Lateral view · Lt wrist plain film · presentation radiograph:

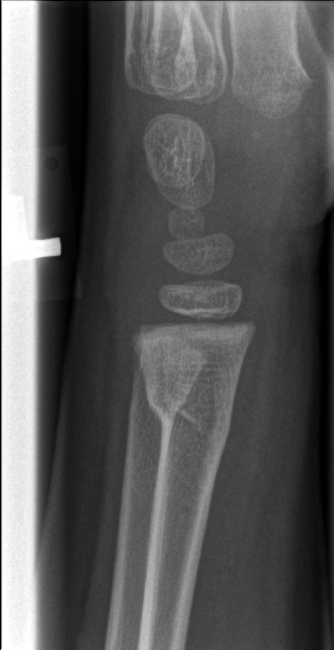
Q: Locate any fractures.
A: Two bone fractures at (left=143, top=363, right=232, bottom=446); (left=128, top=376, right=197, bottom=427)